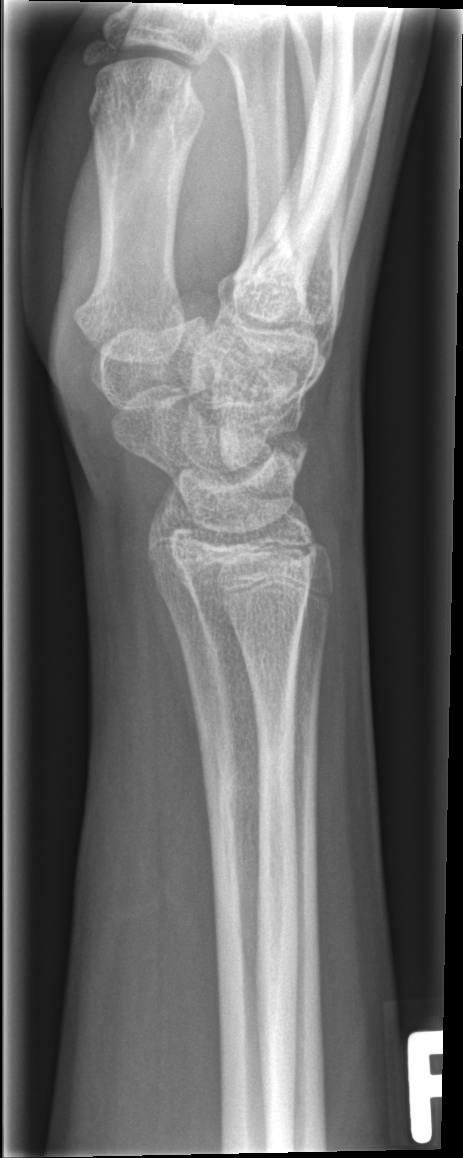 Lateral projection; right wrist XR; acquired on Siemens; 463 x 1158 px:
One bone fracture at bbox(201, 709, 299, 862).